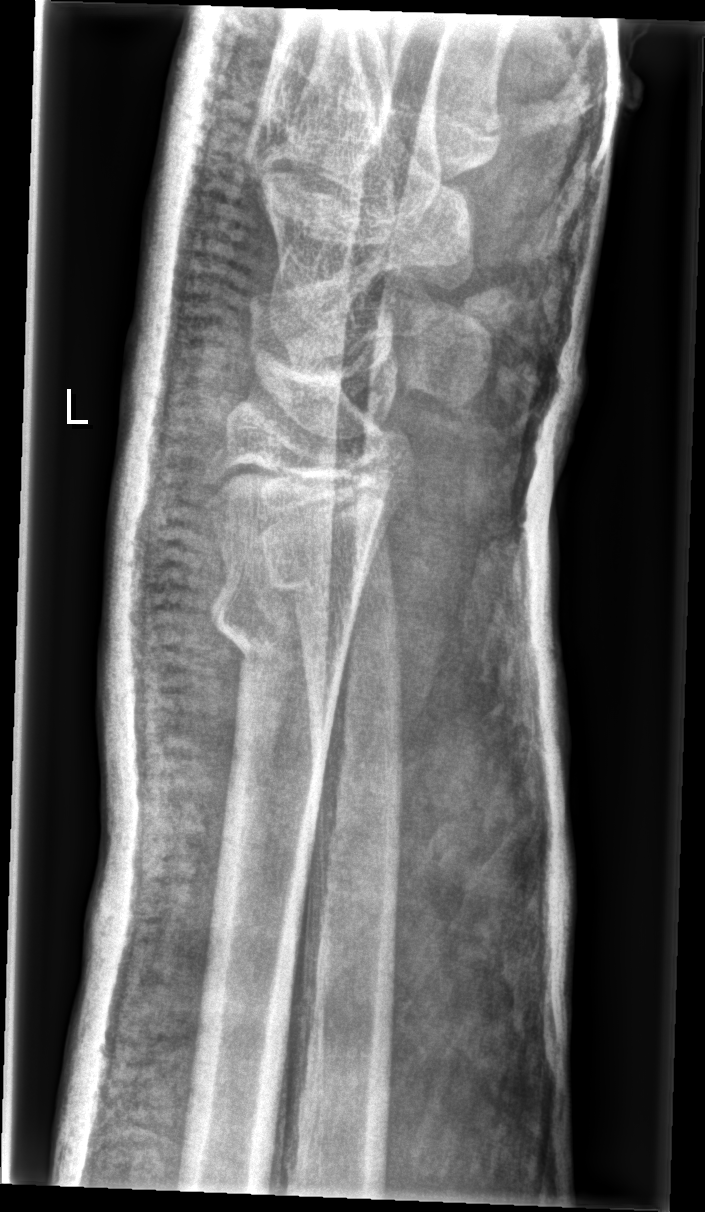
Lateral view · Lt pediatric wrist radiograph:
Bone fracture = [x1=203, y1=573, x2=359, y2=670] [x1=263, y1=546, x2=404, y2=631]